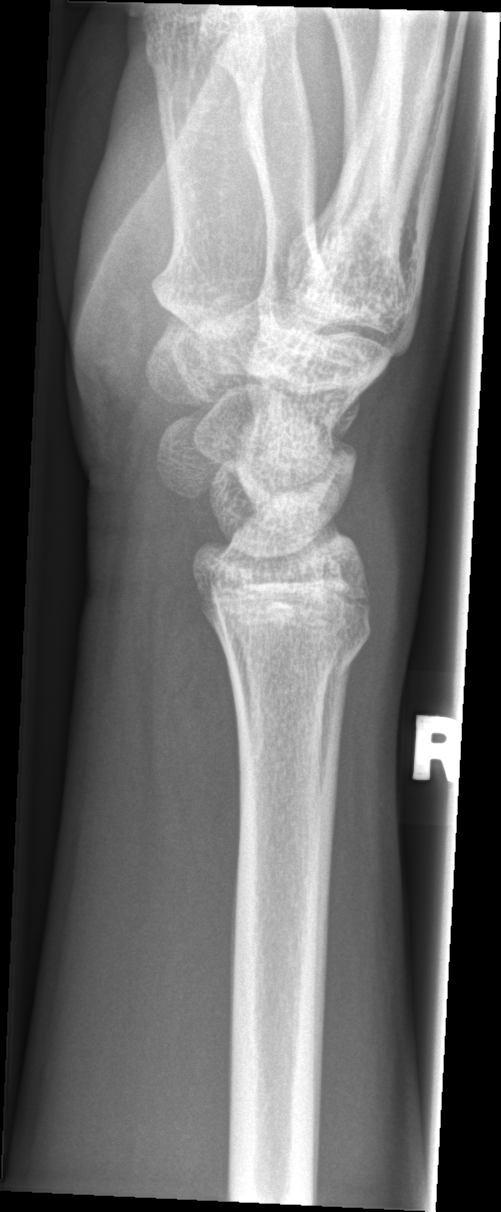
Lateral projection · right wrist XR · detector: Siemens · 501x1212:
Findings: Bone fracture — 219 599 378 692. AO/OTA classification: 23r-M/2.1. Pronator quadratus fat-pad sign: 145 541 244 926.